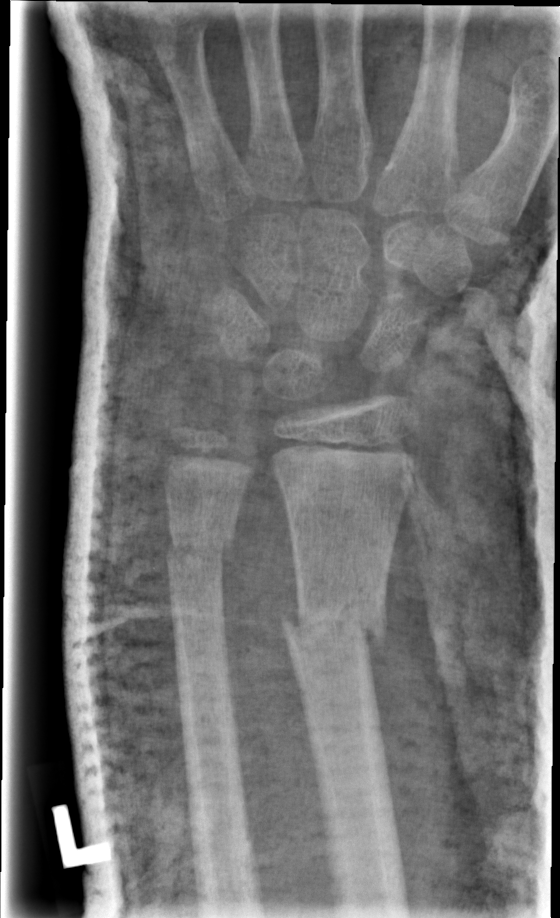
PA projection · Lt pediatric wrist radiograph · pediatric patient (girl, age 5.5) · cast present
* AO code 23-M/3.1.
* Fx — (left=278, top=594, right=390, bottom=658); (left=161, top=516, right=239, bottom=578).